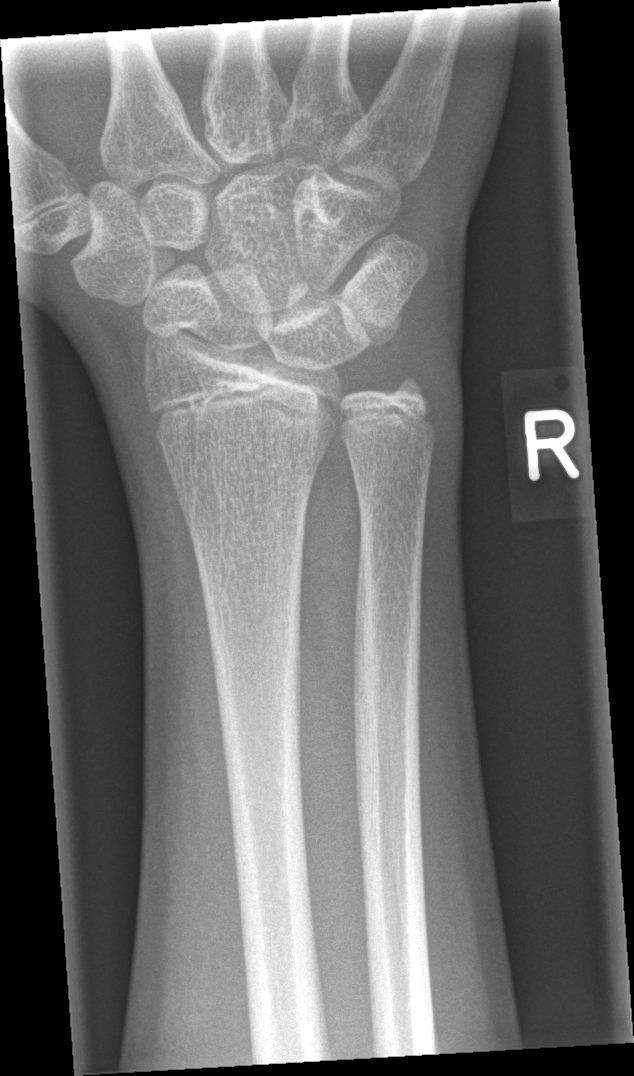

R wrist XR · PA/AP projection · 634 x 1076 px:
Fracture = none labeled